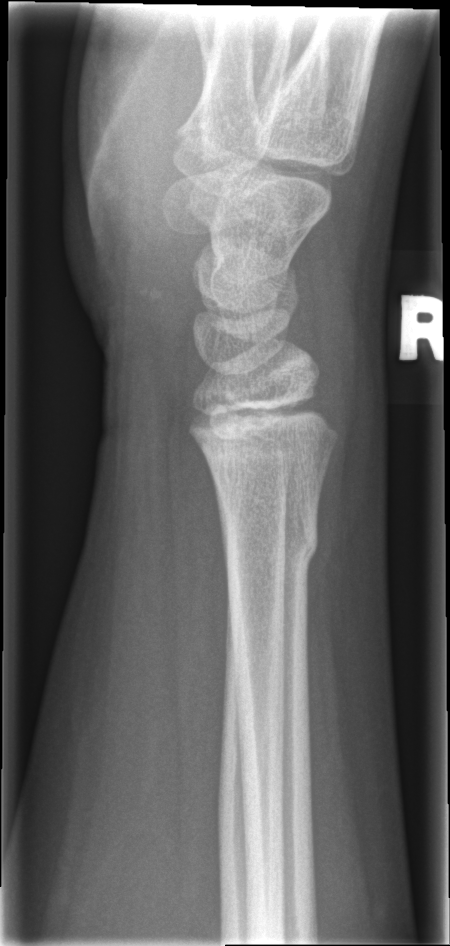

Lat projection · R wrist plain film.
Fx — [x1=219, y1=511, x2=324, y2=572].